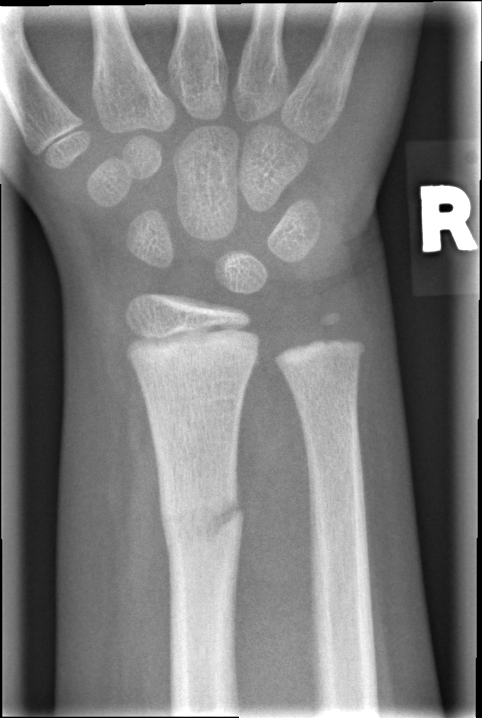

Rt pediatric wrist radiograph · posteroanterior projection · female, 4.9 yo —
FINDINGS — AO code 22r-D/4.1. One Fx at [155, 475, 247, 557].